L plain radiograph of the wrist · lateral · pediatric patient (boy, age 9.6) · acquired on Siemens —
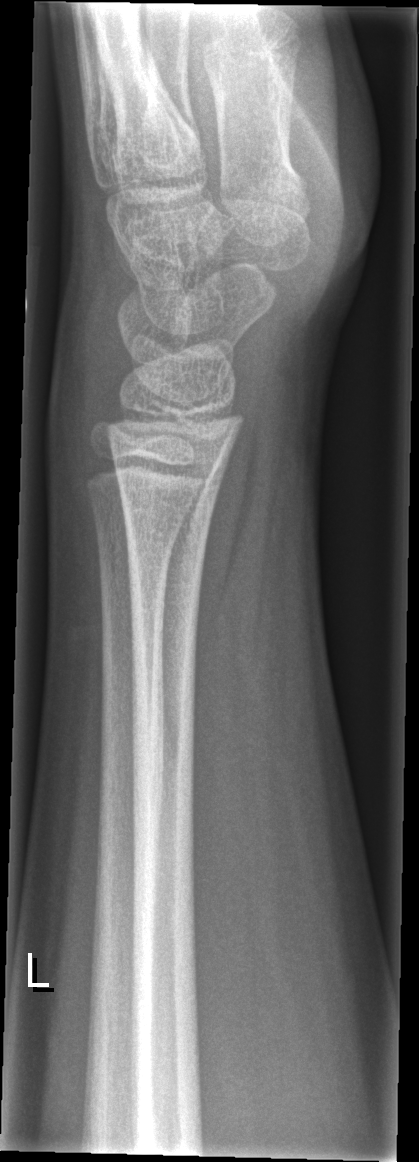
{"fracture": "none labeled"}